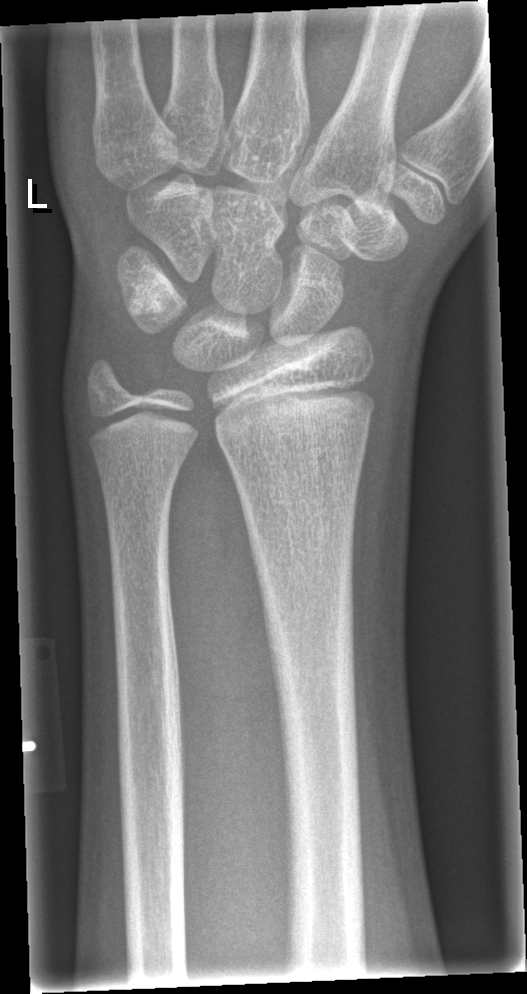
Lt wrist XR | posteroanterior projection | 12.6-year-old girl | index exam | 527 x 994 px —
FINDINGS — Fracture: none labeled.